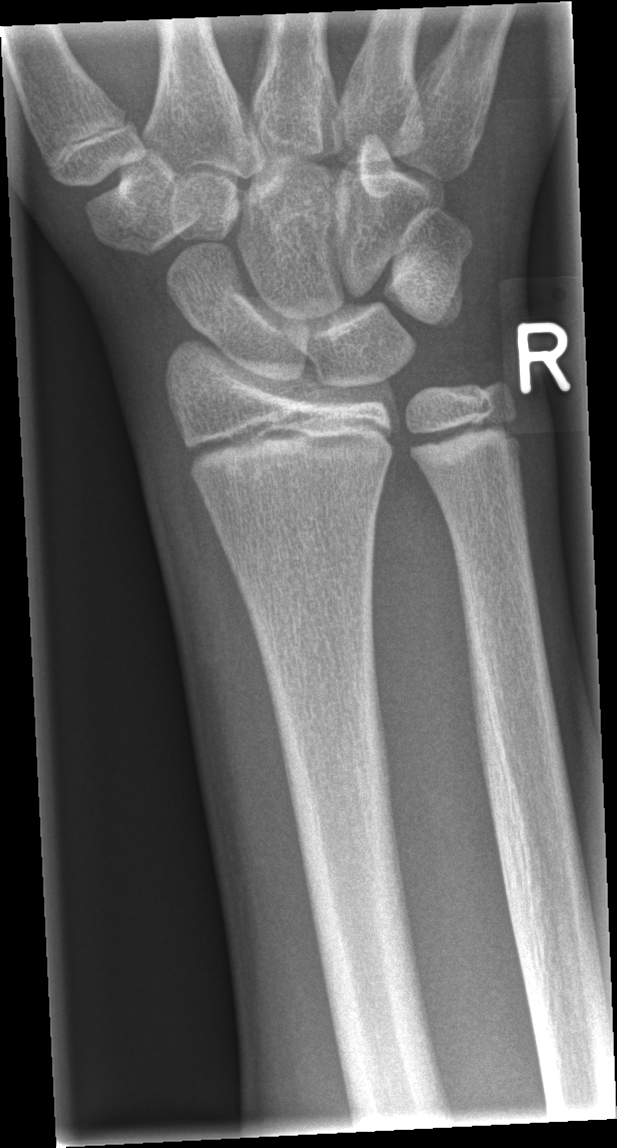 Right pediatric wrist radiograph, PA projection, diagnosis uncertain.
FINDINGS — AO code 23r-M/2.1. Fx: present but not clearly seen in this view.